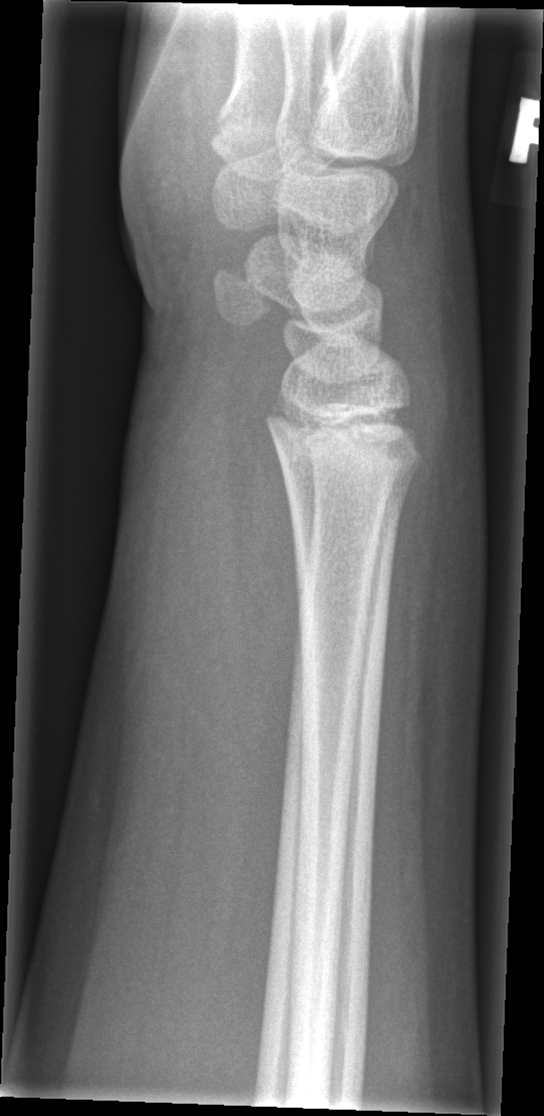 Rt wrist plain film, lat projection, 78.3 mm image width —
Q: What is the AO/OTA classification?
A: AO/OTA classification: 23r-E/2.1
Q: Is the pronator sign positive?
A: Pronator sign — (218, 362, 308, 743)
Q: Locate any fractures.
A: One fracture at (262, 393, 428, 511)